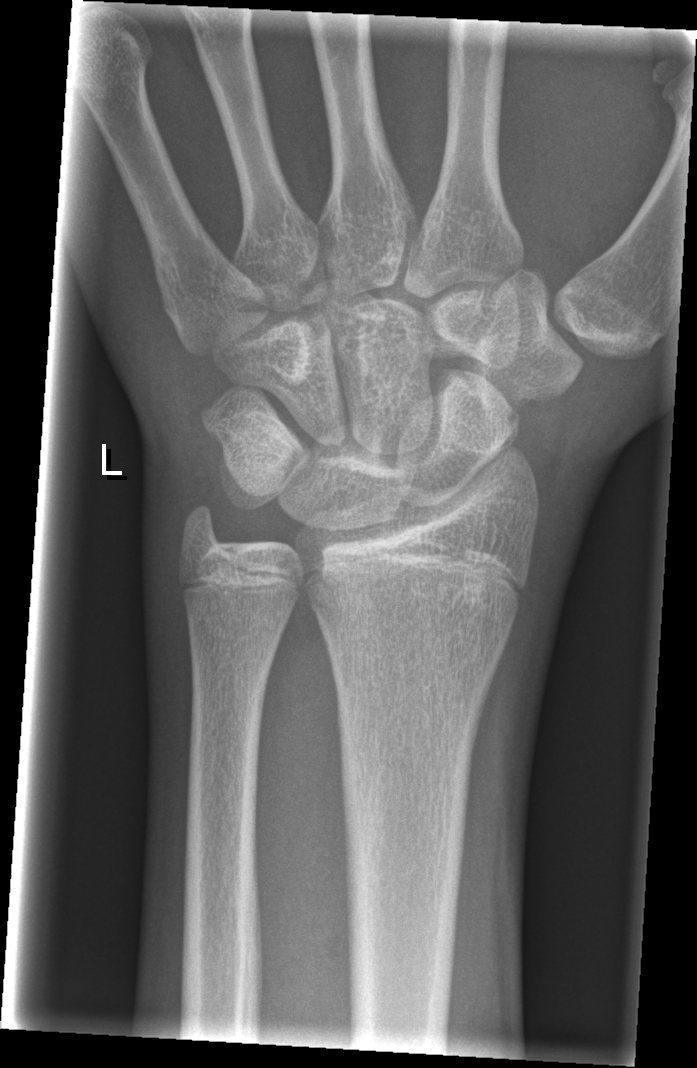

PA | L wrist plain film | initial study | detector: Siemens:
bone fracture = none labeled